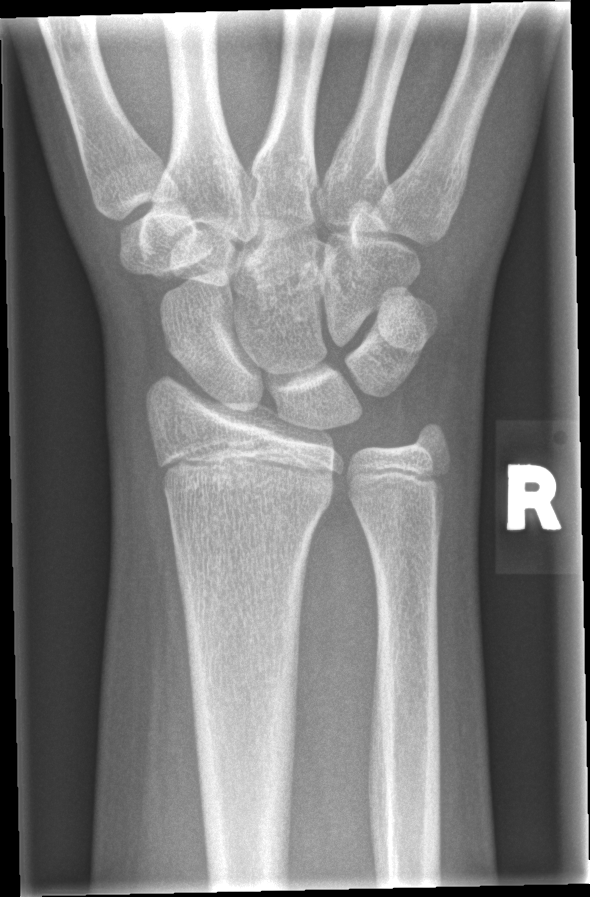
Posteroanterior view; right pediatric wrist radiograph; 12.2-year-old girl; initial study; image size 590x897.
Fx = none labeled